PA projection; Rt plain radiograph of the wrist:

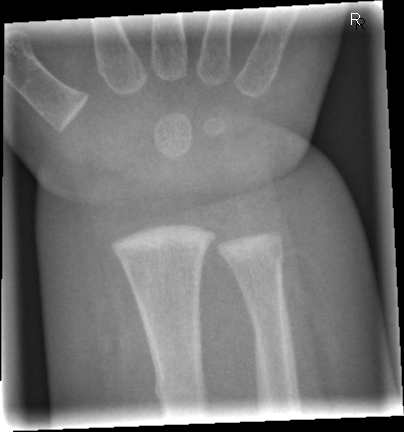 Bone fracture: (left=226, top=239, right=288, bottom=286); (left=150, top=366, right=212, bottom=407)